Left wrist plain film; lat; follow-up; 572 by 906 pixels —

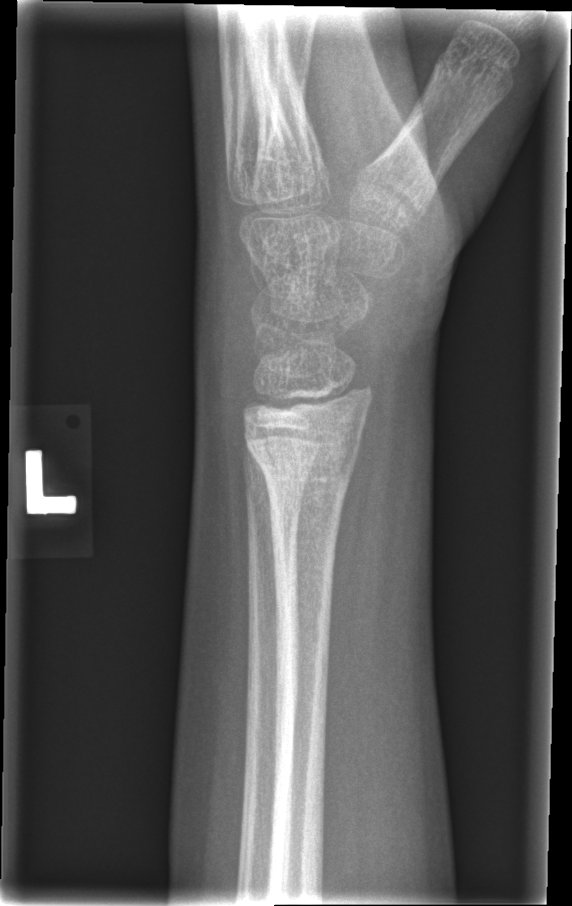
* Coordinates are [x1, y1, x2, y2] in image pixels.
* Fracture classified AO/OTA 23r-M/2.1.
* Bone fracture — 242,427,368,502.